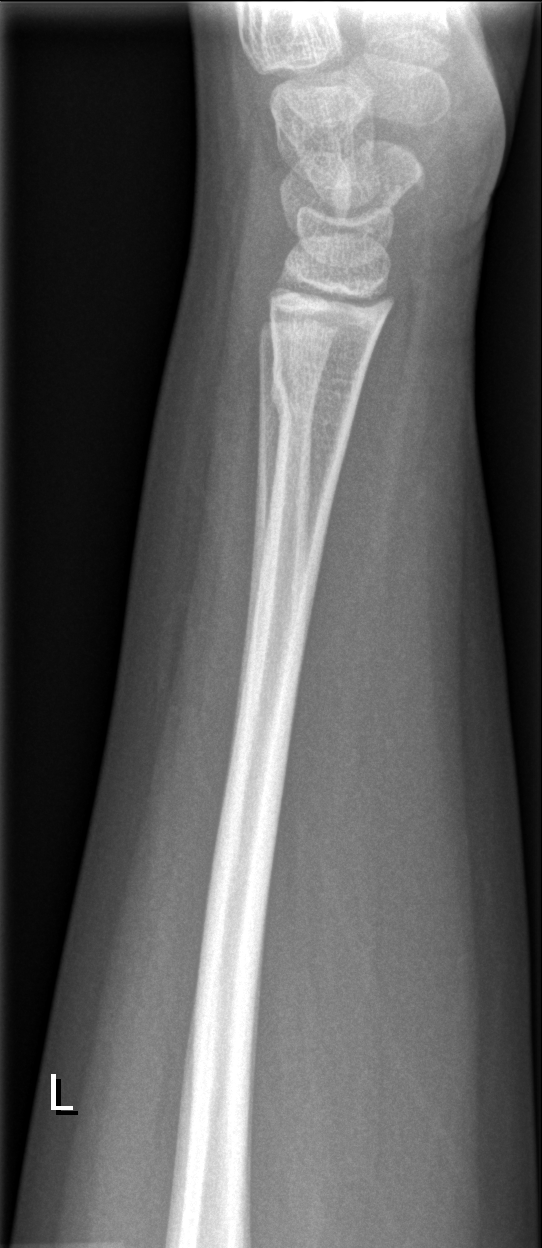 Left wrist radiograph | lat view
{"ao": "23r-M/2.1", "fracture": "(265, 350, 359, 455)"}